Rt wrist X-ray, PA/AP view, male, 9.8 yo, initial study, Siemens, 619 by 968 pixels.

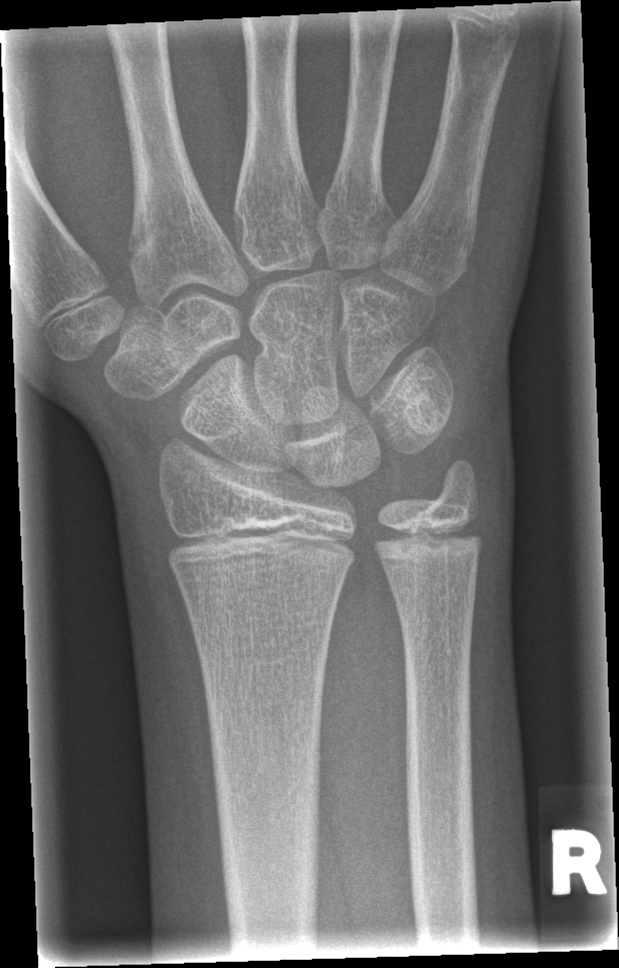

FINDINGS: No fracture bounding box.